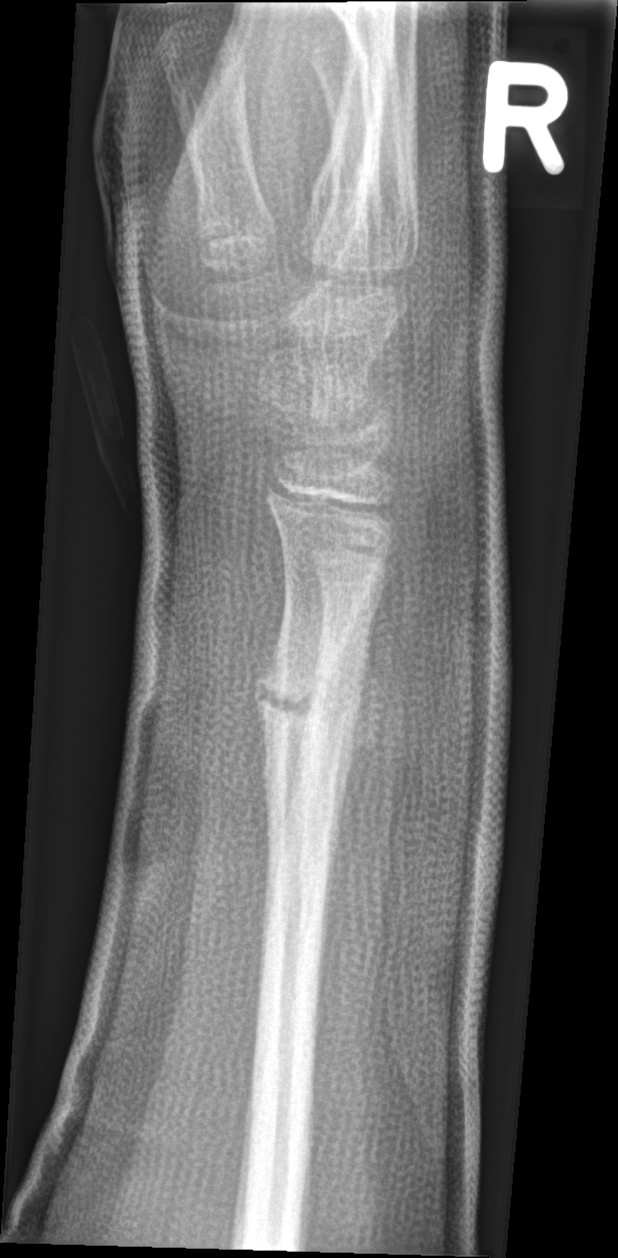 Lat · right wrist XR · imaged through cast:
Pixel coordinates, top-left origin, xyxy. One fracture at [250, 662, 349, 742]. Periosteal thickening — [322, 575, 372, 982].